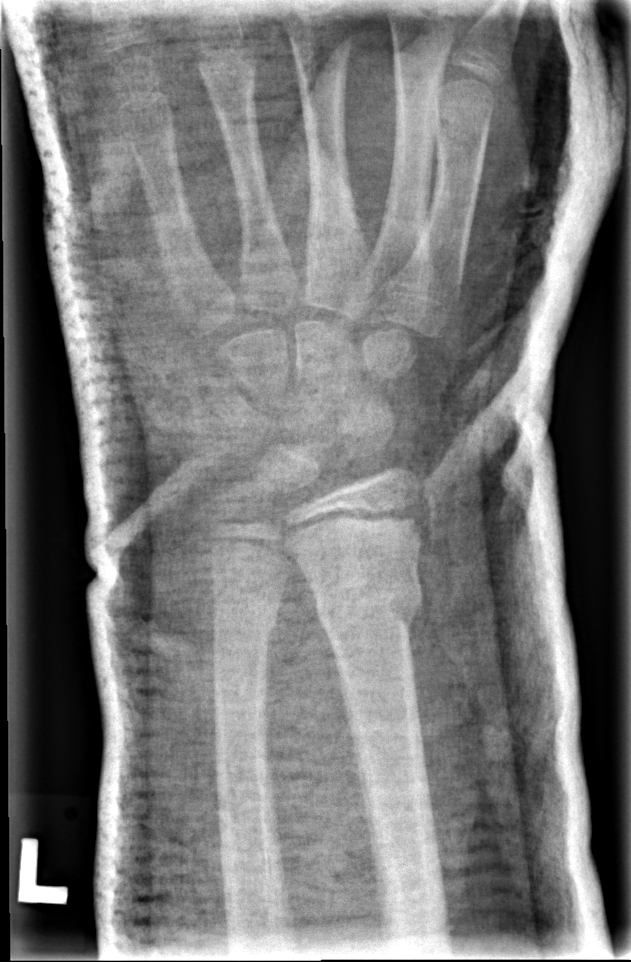 Frontal view; Lt plain radiograph of the wrist; follow-up; in cast
FINDINGS: (bounding boxes in image-pixel xyxy) Fx — (312, 574, 426, 637); (209, 608, 281, 651). AO/OTA classification: 23-M/2.1.